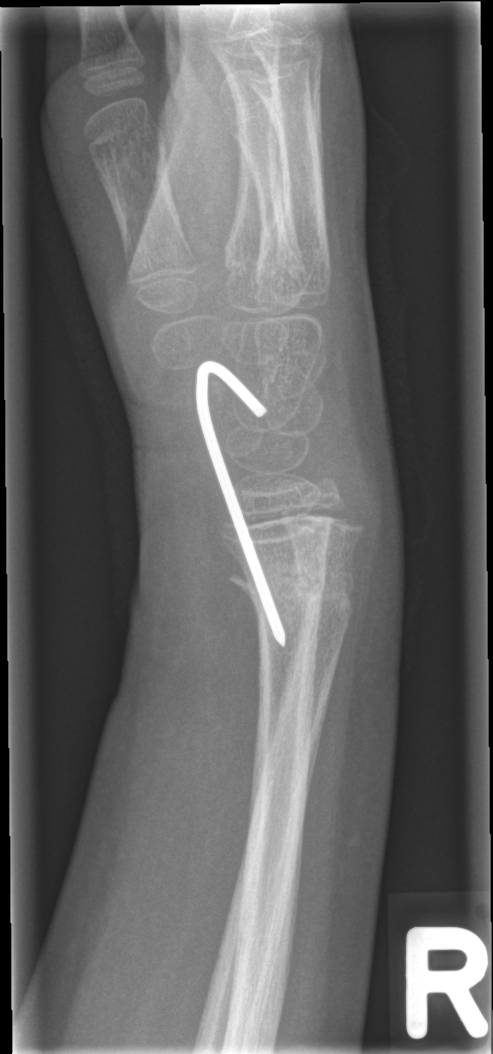 Rt pediatric wrist radiograph · lateral projection · pediatric patient (girl, age 7.3)
- Bone fracture: [x1=227, y1=548, x2=359, y2=625].
- Hardware identified at [x1=187, y1=359, x2=284, y2=649].